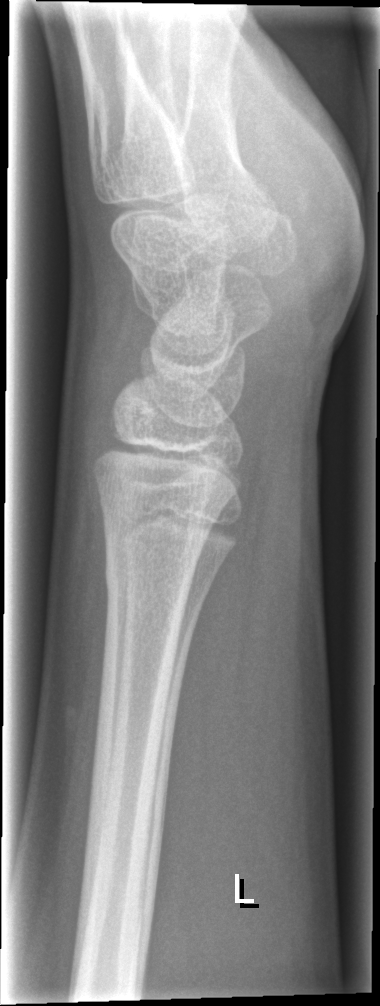

Left wrist radiograph, lateral projection, 380x1006:
Findings: (boxes as x1,y1,x2,y2 (top-left / bottom-right, pixel units)) Fracture: 100,545,199,610.